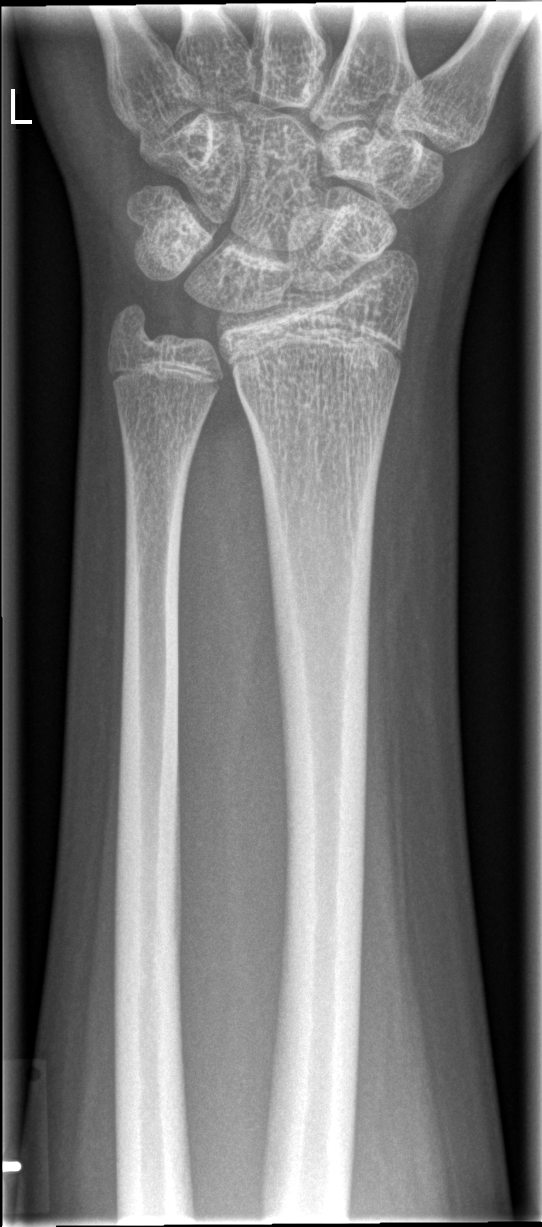

Left pediatric wrist radiograph · frontal projection · girl, 14.1 yo · presentation radiograph
No fracture bounding box.